Lat projection, left wrist X-ray 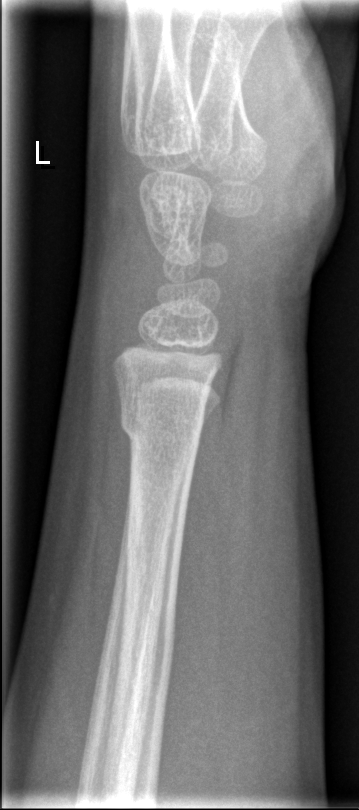 FINDINGS: (coordinates are [x1, y1, x2, y2] in image pixels) Fracture classified AO/OTA 23r-M/2.1. Fx: [116, 406, 205, 453].